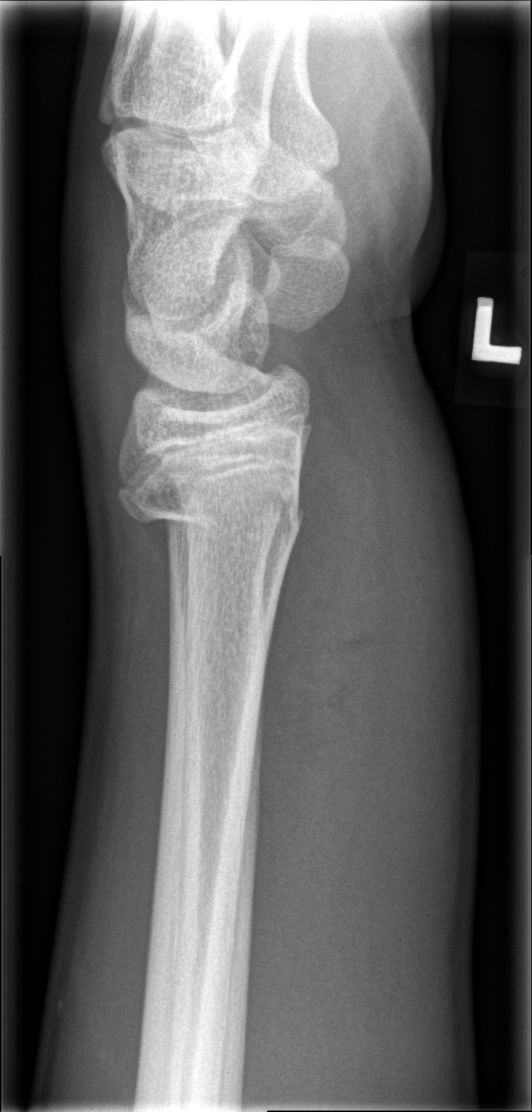 Lt wrist X-ray; lat projection —
pronatorsign: 1 @ 250 408 390 959
ao: 23r-M/3.1; 23u-E/7
fracture: 1 @ 115 434 309 548